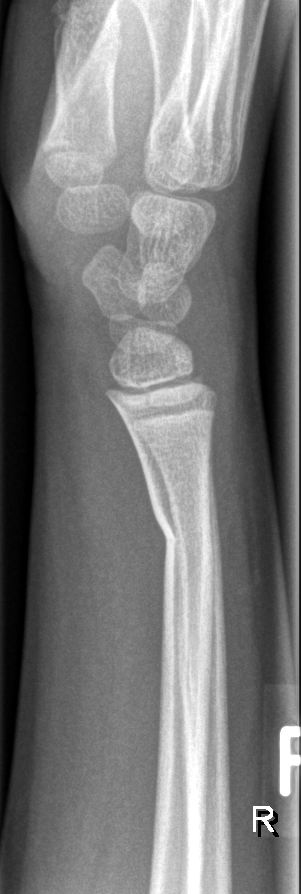

Right wrist XR; lat:
Boxes as x1,y1,x2,y2 (top-left / bottom-right, pixel units). One fracture at (left=150, top=498, right=217, bottom=564).